Rt wrist XR, PA, detector: Siemens
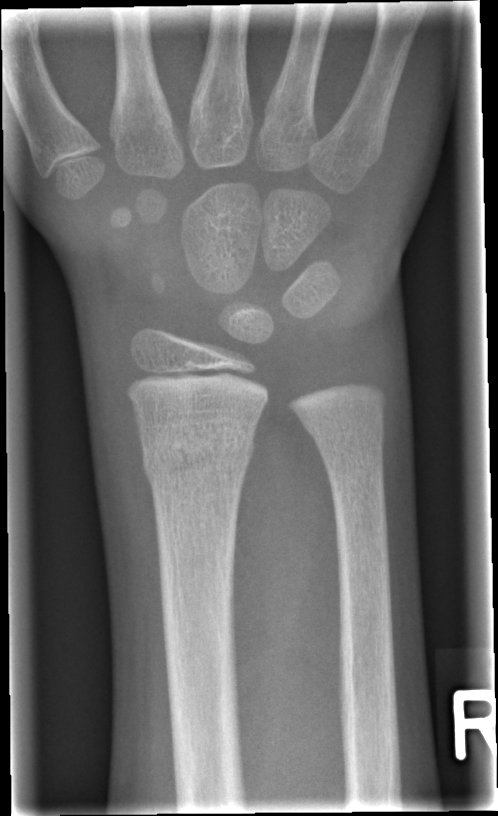

FINDINGS — AO/OTA classification: 23r-M/2.1. Bone fracture — <139,424>-<260,488>.